Lat; R plain radiograph of the wrist. 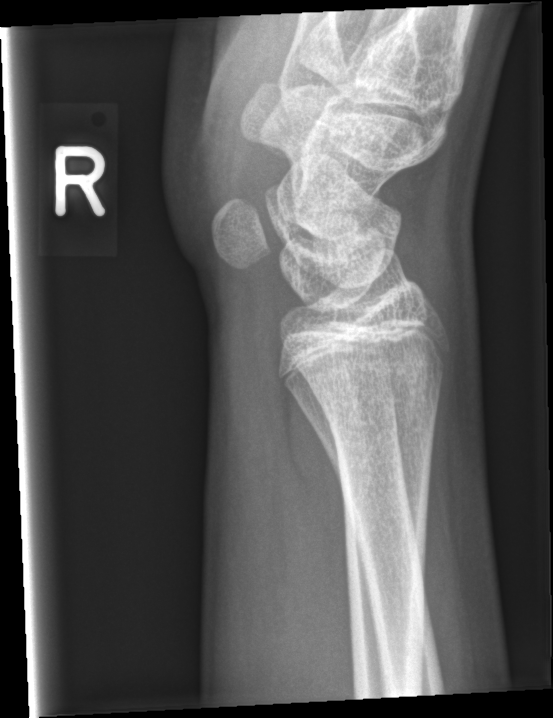

No fracture bounding box.